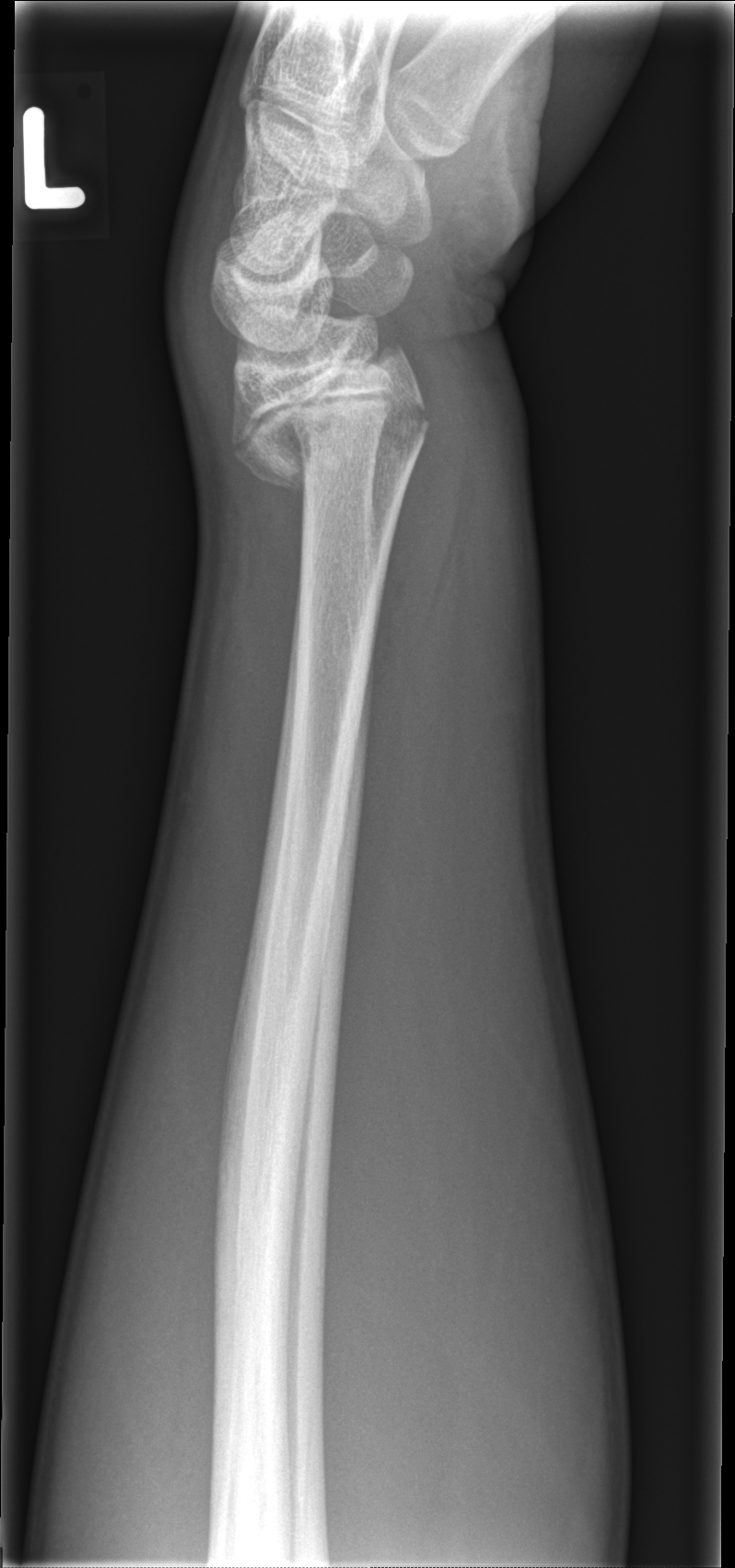

Left wrist plain radiograph of the wrist | lat projection | 735 x 1568 px.
• Bone fracture: (left=226, top=391, right=435, bottom=504).
• One pronator quadratus fat-pad sign at (left=367, top=370, right=472, bottom=725).